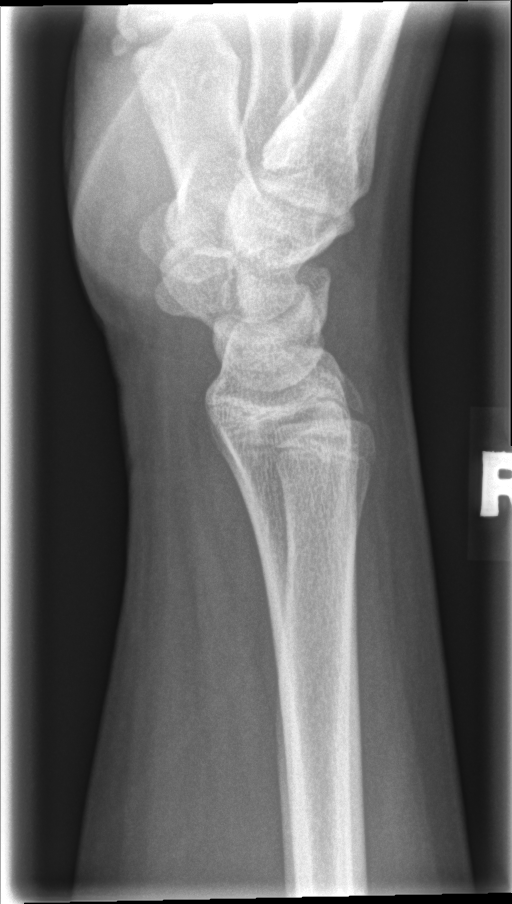
Lateral · right wrist plain radiograph of the wrist · initial study · 512 by 904 pixels.
Fx: none.